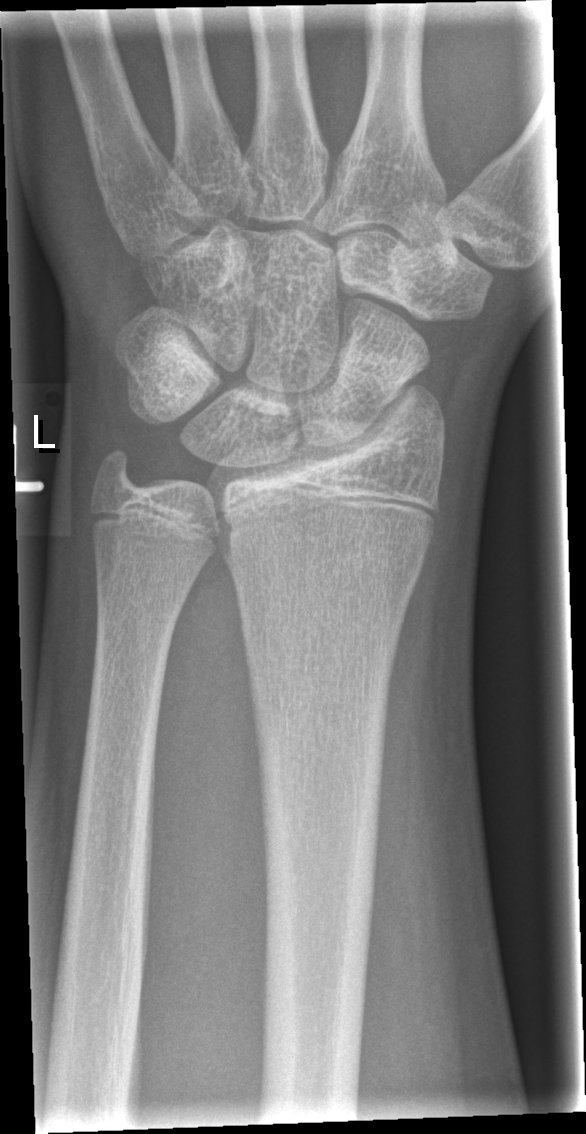
AP projection; L plain radiograph of the wrist; index exam
Fx: none.